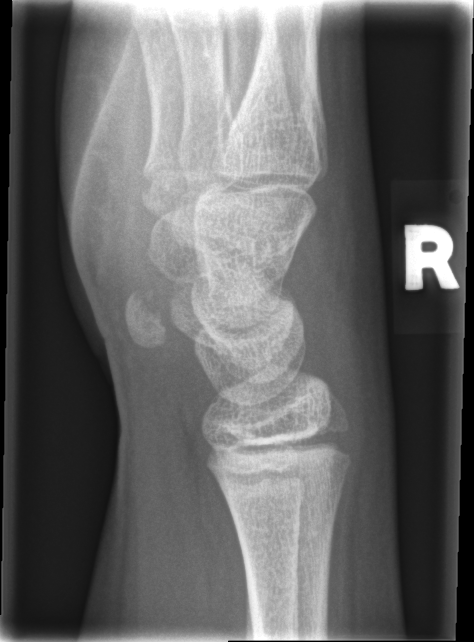
Lateral projection; R wrist X-ray; presentation radiograph; diagnosis uncertain; image width 68.3 mm:
No fracture annotation.